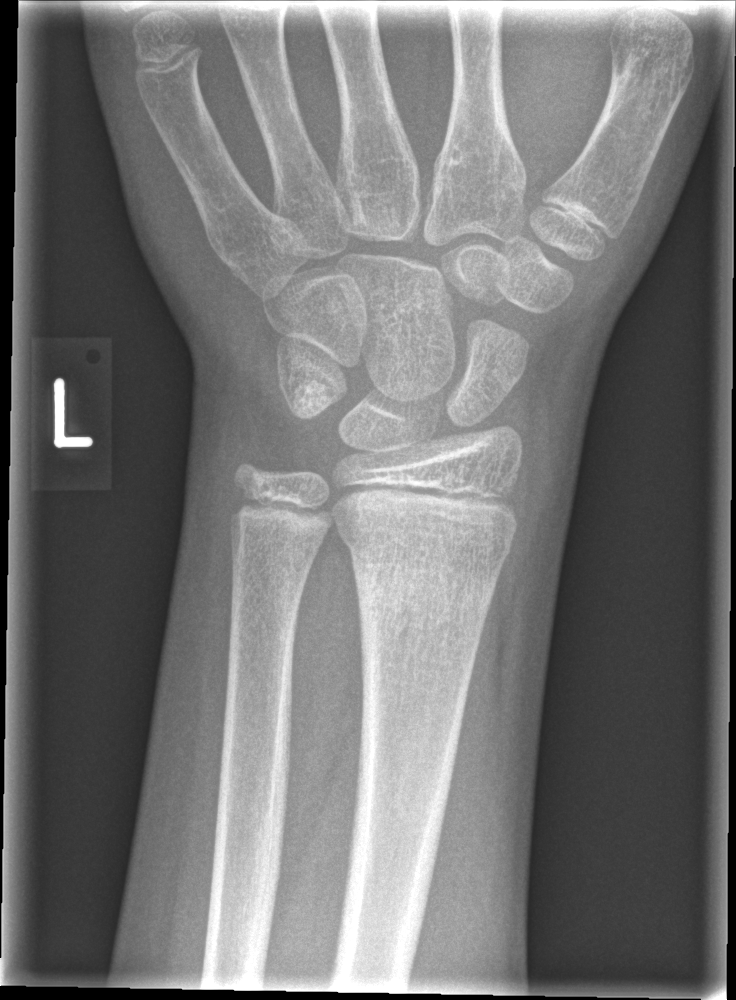 Left wrist pediatric wrist radiograph | frontal | age 12.5 y, male | image size 736x1000
  # boxes as x1,y1,x2,y2 (top-left / bottom-right, pixel units)
  fracture: 2 @ (left=332, top=509, right=514, bottom=574); (left=351, top=555, right=499, bottom=634)